Right wrist plain film; AP projection:
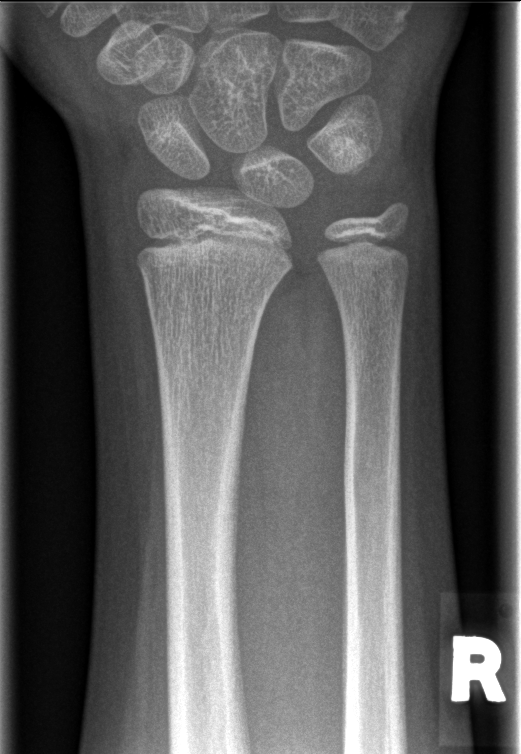
* No fracture bounding box.